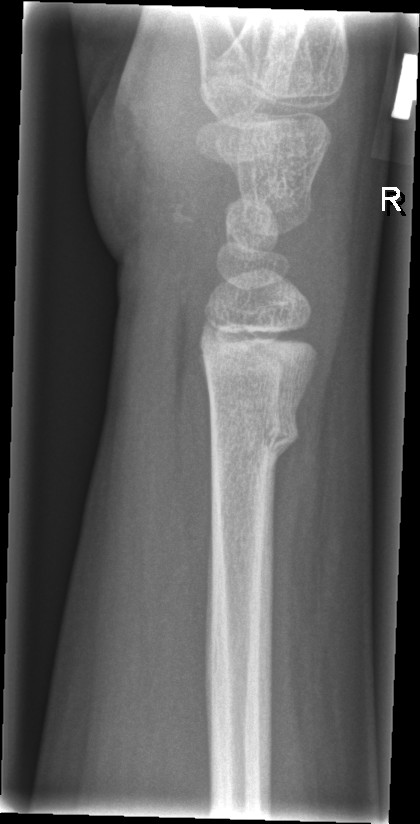
Lat, Rt wrist X-ray, pediatric patient (male, age 8.9), 420x824
Coordinates are [x1, y1, x2, y2] in image pixels. Bone fractures — 206 408 302 463; 207 399 283 458. Fracture classified AO/OTA 23-M/2.1.